Lat · left wrist radiograph · age 14 y, boy · image 66.2 mm wide — 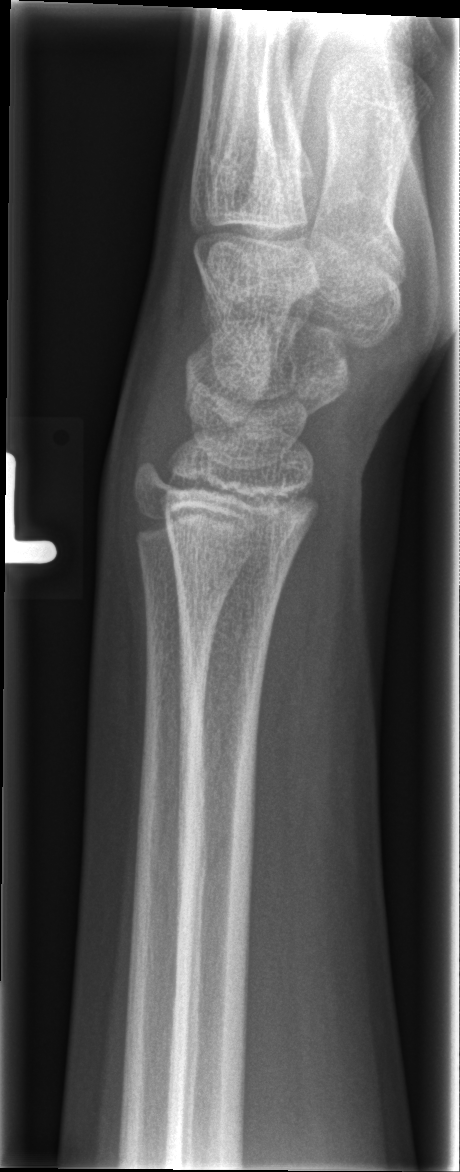

Fx = none labeled